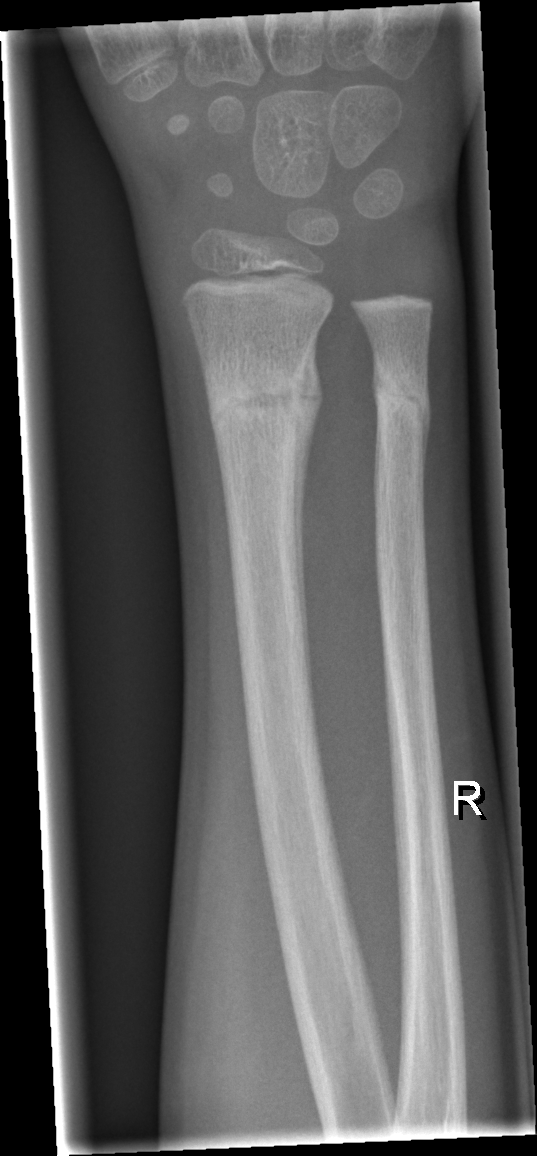 PA/AP, right wrist plain radiograph of the wrist, 537 by 1156 pixels —
(boxes as x1,y1,x2,y2 (top-left / bottom-right, pixel units))
periosteal reaction = 1 @ 291 336 325 701
AO/OTA = 23-M/3.1
Fx = 2 @ 200 345 310 433
  371 368 430 429
osteopenia = present